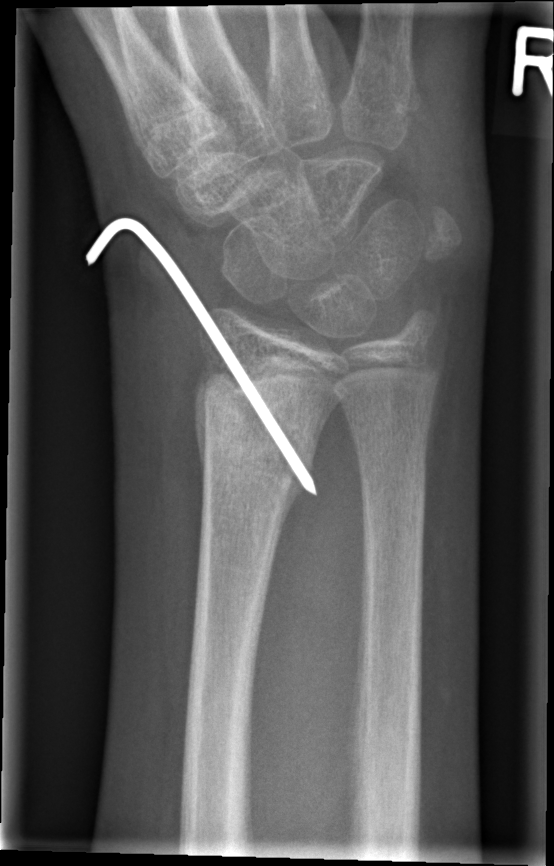

Right wrist radiograph · PA · age 8.8 y, girl · Siemens
Metallic implant: (82, 206, 327, 505). Reduced bone mineral density. One fracture at (190, 381, 335, 510). AO/OTA classification: 23r-E/2.1. Periosteal thickening identified at (193, 384, 207, 496).